Right pediatric wrist radiograph · lateral · index exam · image width 64.2 mm · image size 446x883.
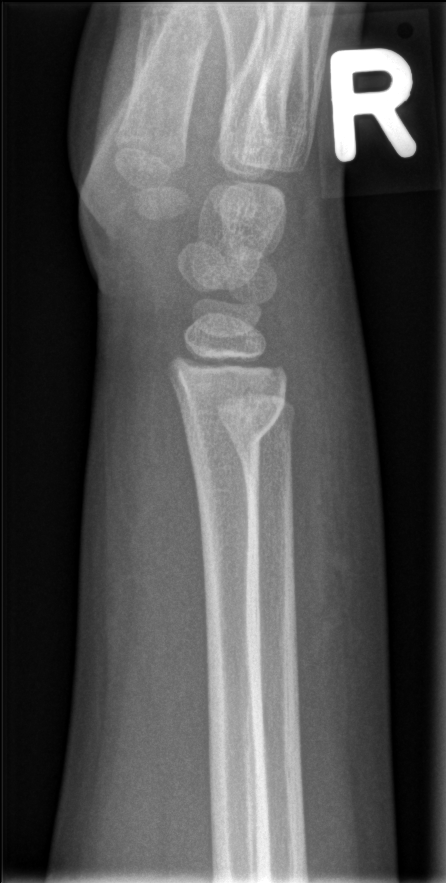 Fracture classified AO/OTA 23r-M/2.1. Bone fracture identified at [175, 393, 286, 467].